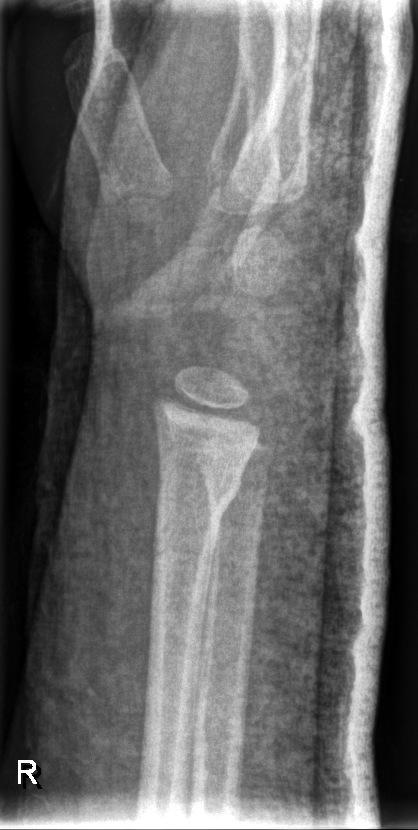
Lateral, Rt wrist plain film, boy, 5.8 yo, imaged through cast, 60.2 mm image width
FINDINGS: (pixel coordinates, top-left origin, xyxy) AO code 23r-M/2.1. One bone fracture at <153,451>-<248,536>.